Posteroanterior view, L plain radiograph of the wrist, pediatric patient (boy, age 7.9) —

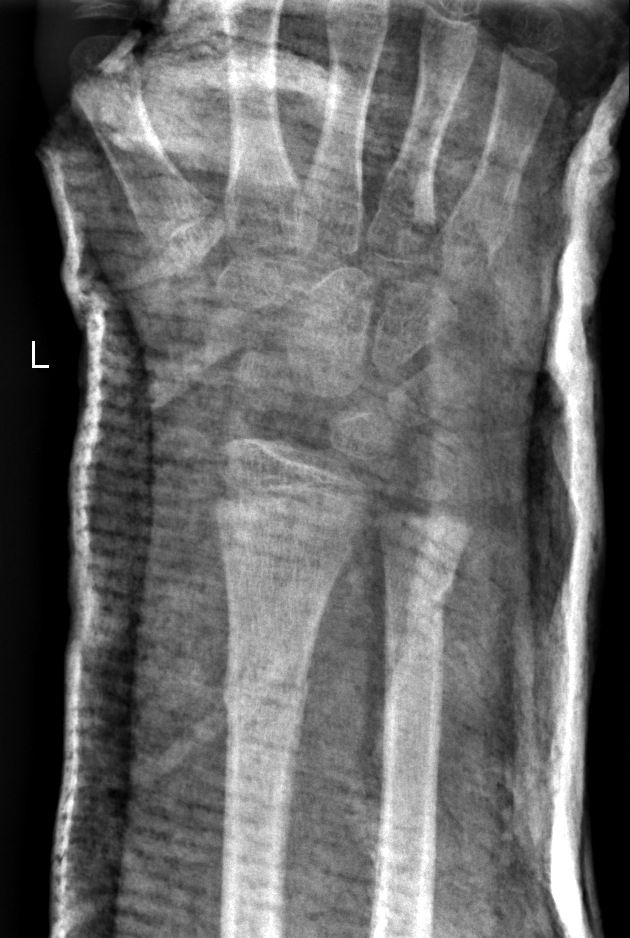

• Coordinates are [x1, y1, x2, y2] in image pixels.
• Two bone fractures at (left=218, top=655, right=314, bottom=735); (left=379, top=568, right=459, bottom=637).